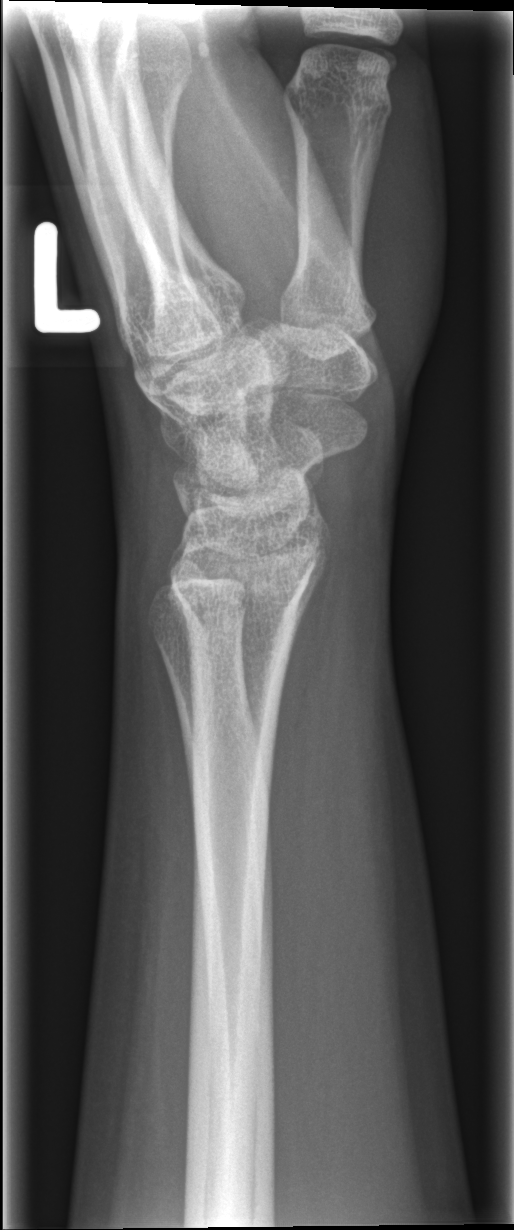
Left wrist radiograph | lat projection:
(coordinates are [x1, y1, x2, y2] in image pixels)
Q: AO code?
A: Fracture classified AO/OTA 23r-M/2.1
Q: Fracture present?
A: One bone fracture at 163 569 305 658